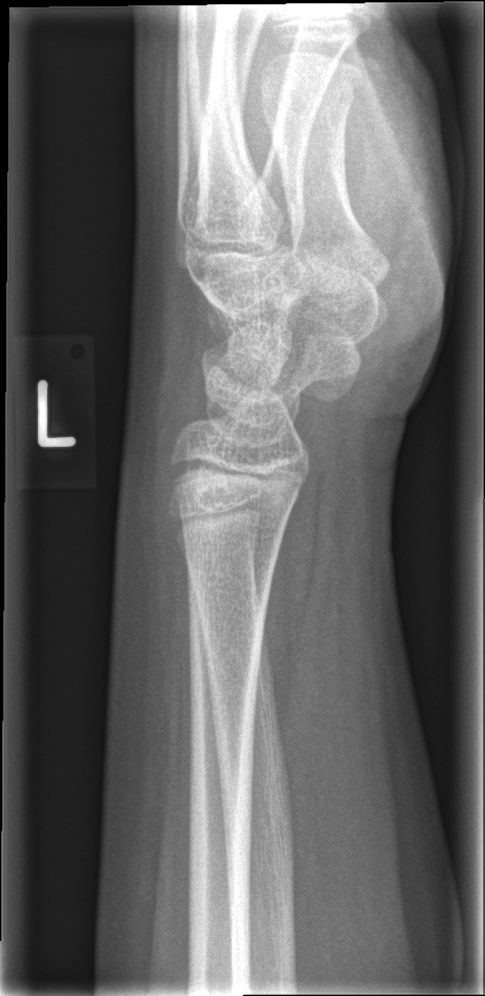

Lt wrist XR, lateral —
* Fx: none.